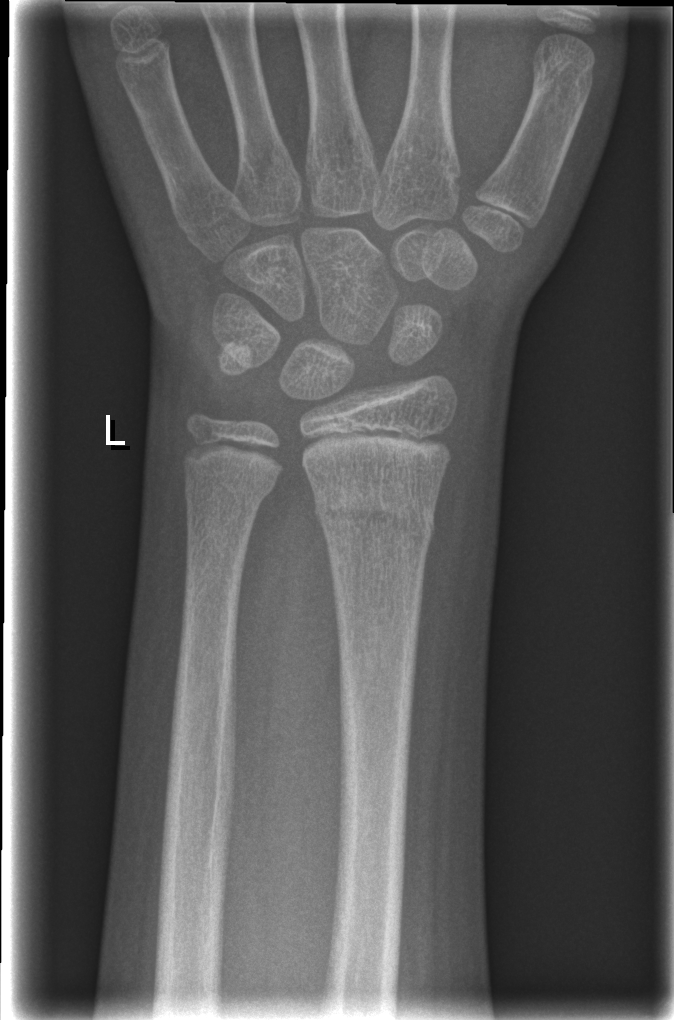

AP projection | L wrist XR | female, 10.2 yo.
Findings: AO/OTA classification: 23-M/2.1. Bone fractures — <310,468>-<439,548>; <182,461>-<281,511>.